L pediatric wrist radiograph; lat: 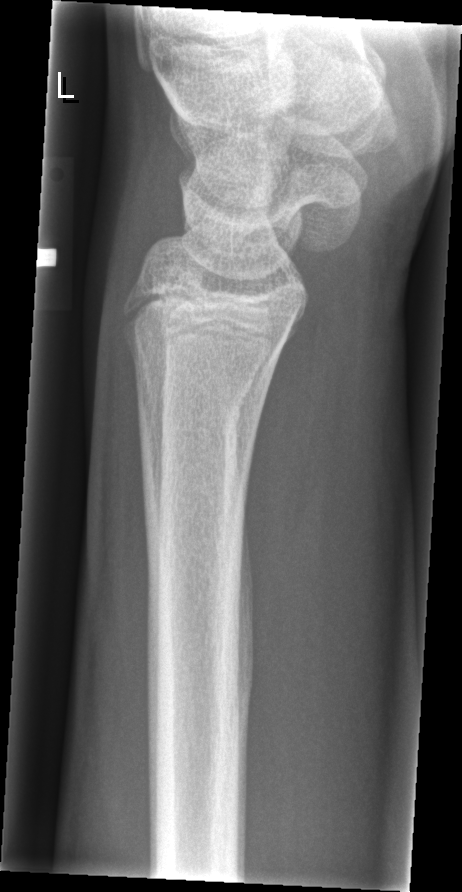
Fracture: 1 @ 119 322 282 387
AO/OTA: 23r-M/2.1